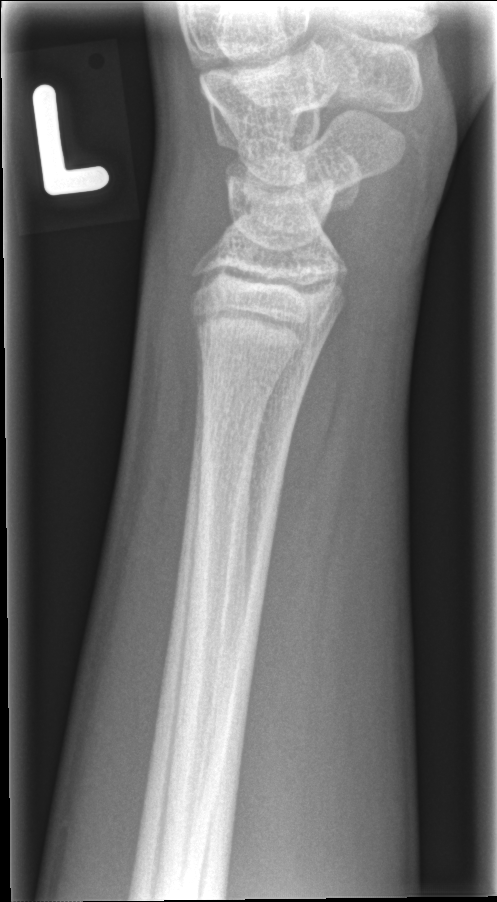
Lateral · Lt wrist XR · pediatric patient (boy, age 12.8) · 497 x 902 px.
No Fx annotated.